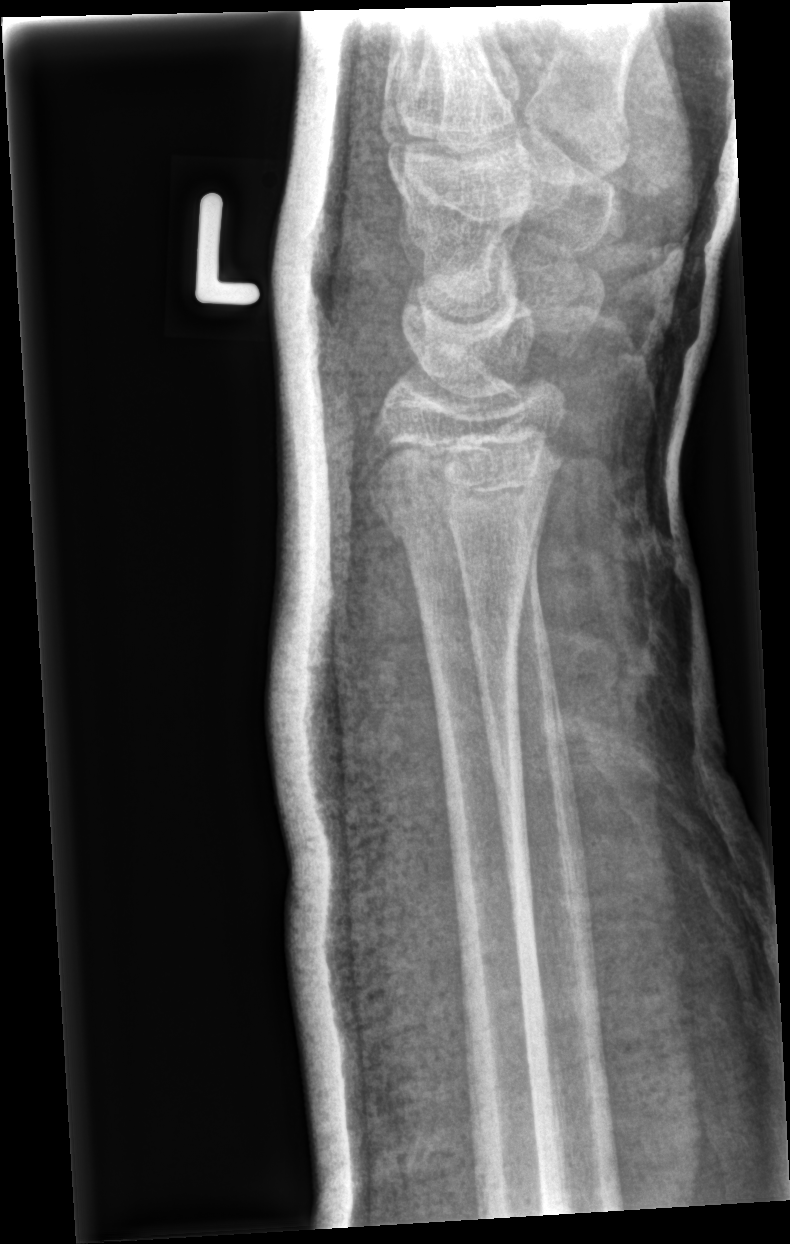

Lat, Lt plain radiograph of the wrist, boy, 14.7 yo, follow-up, in cast.
FINDINGS: Fracture classified AO/OTA 23r-E/2.1; 23u-E/7. Fx — <357,422>-<568,559>.